Lat, Lt plain radiograph of the wrist, initial study: 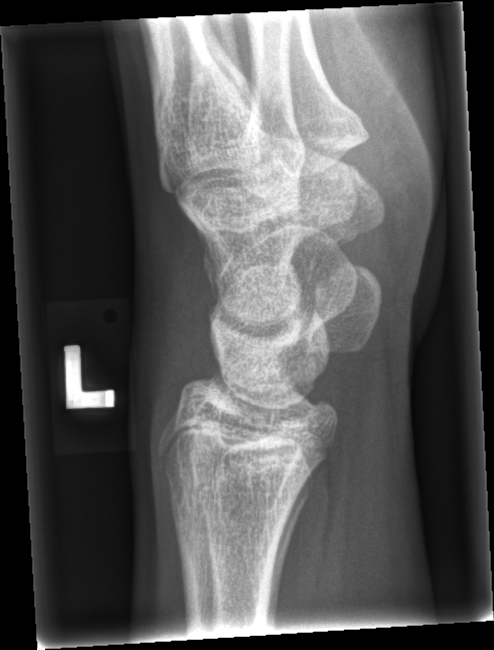
No fracture annotation.